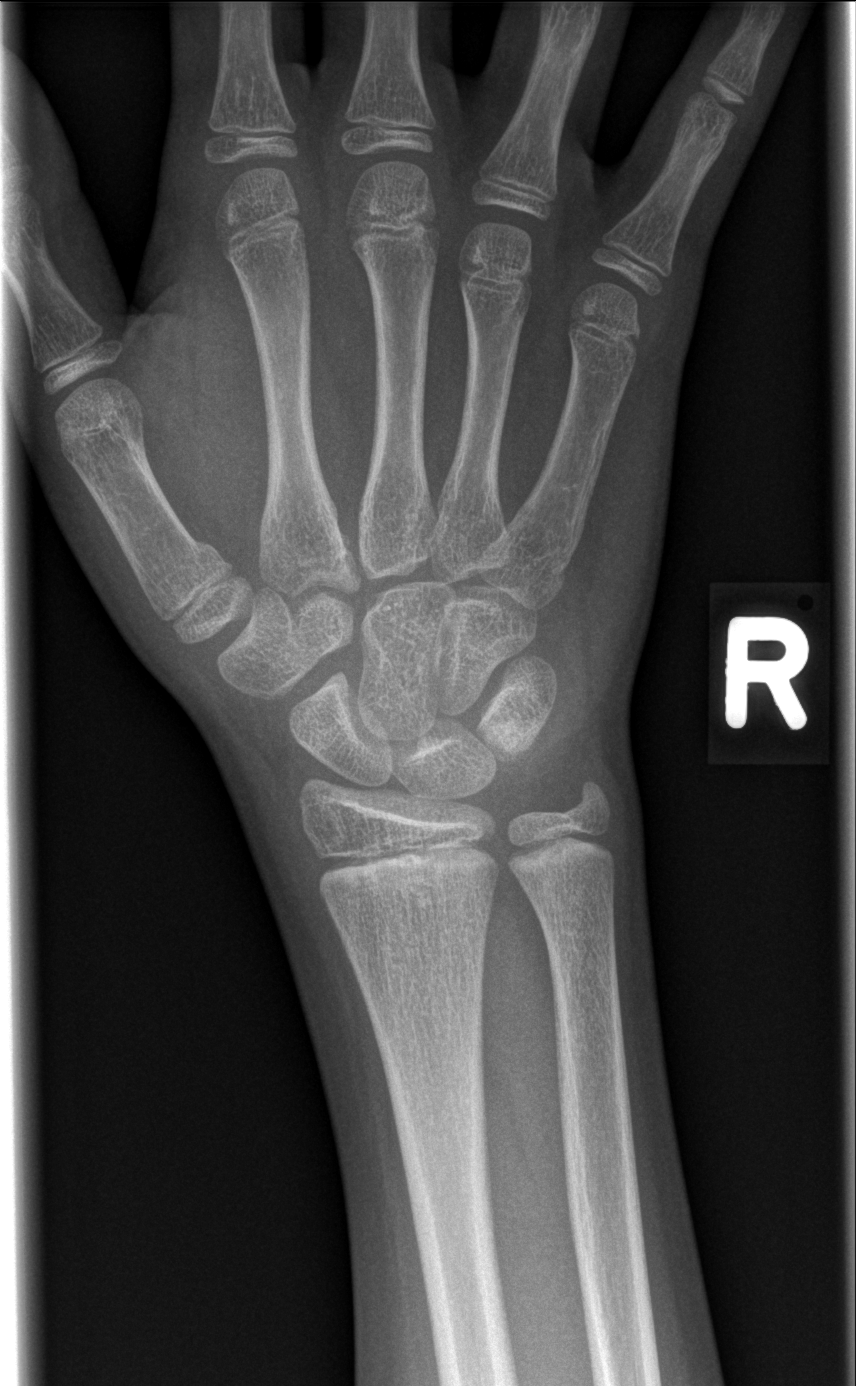

Frontal view, Rt wrist plain film, age 11.6 y, boy:
Q: Is there a fracture?
A: Fx: [137, 527, 240, 595]
Q: What is the AO/OTA classification?
A: AO code 77.1.1A